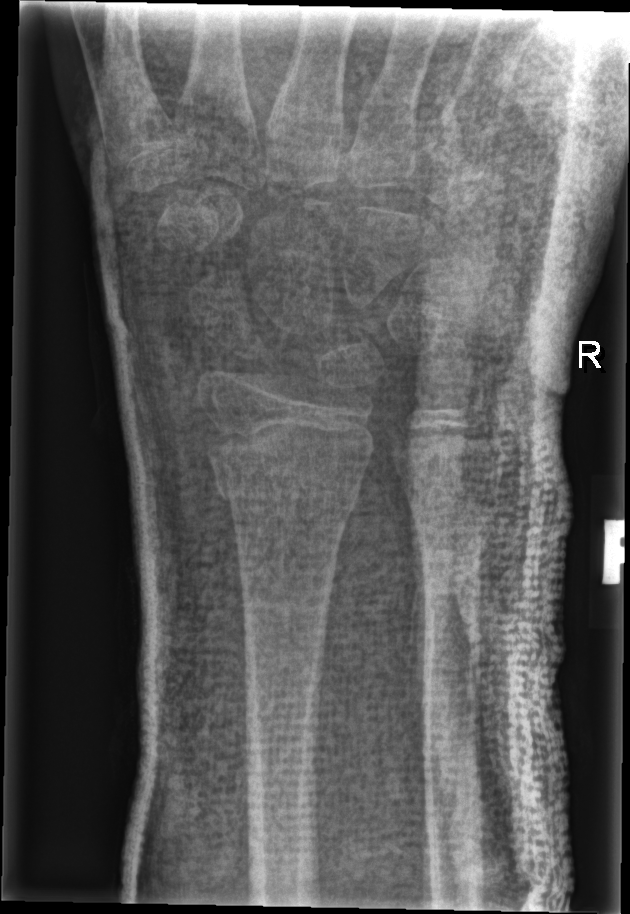
PA/AP projection; right wrist plain film; 10.1-year-old male; cast present.
AO classification: 23r-E/2.1
Fx: 1 @ 206 442 366 513